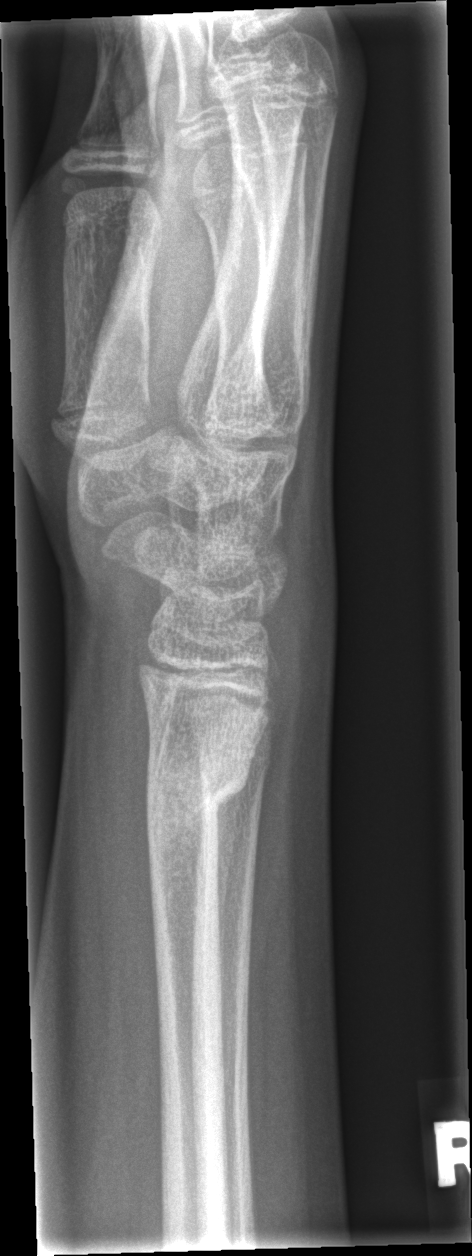
Lateral projection, Rt wrist X-ray, 472 x 1256 px:
FINDINGS — One periosteal new bone at [212, 781, 249, 1000]. Osteopenia. One fracture at [144, 762, 253, 843].